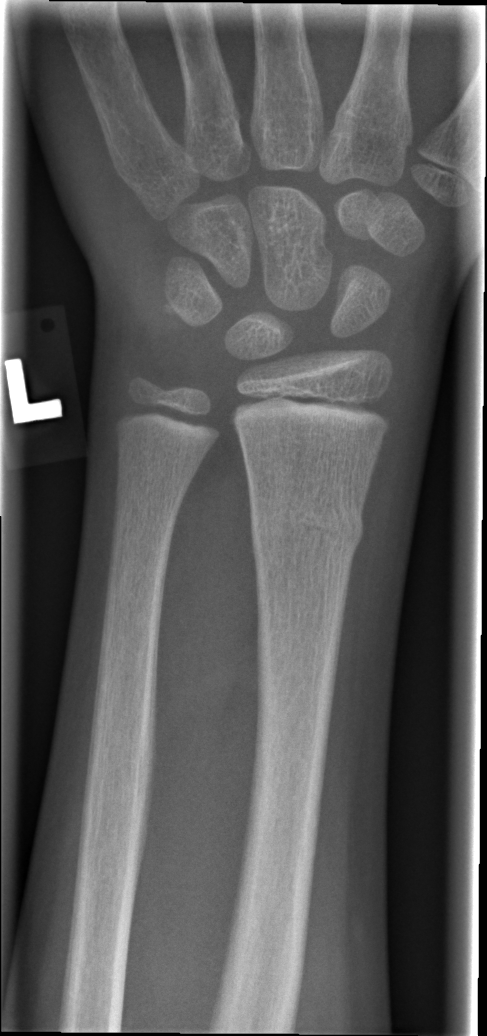
AP projection · L wrist XR · age 9 y, boy · detector: Siemens.
Bounding boxes in image-pixel xyxy. Fx: (left=247, top=487, right=367, bottom=558).